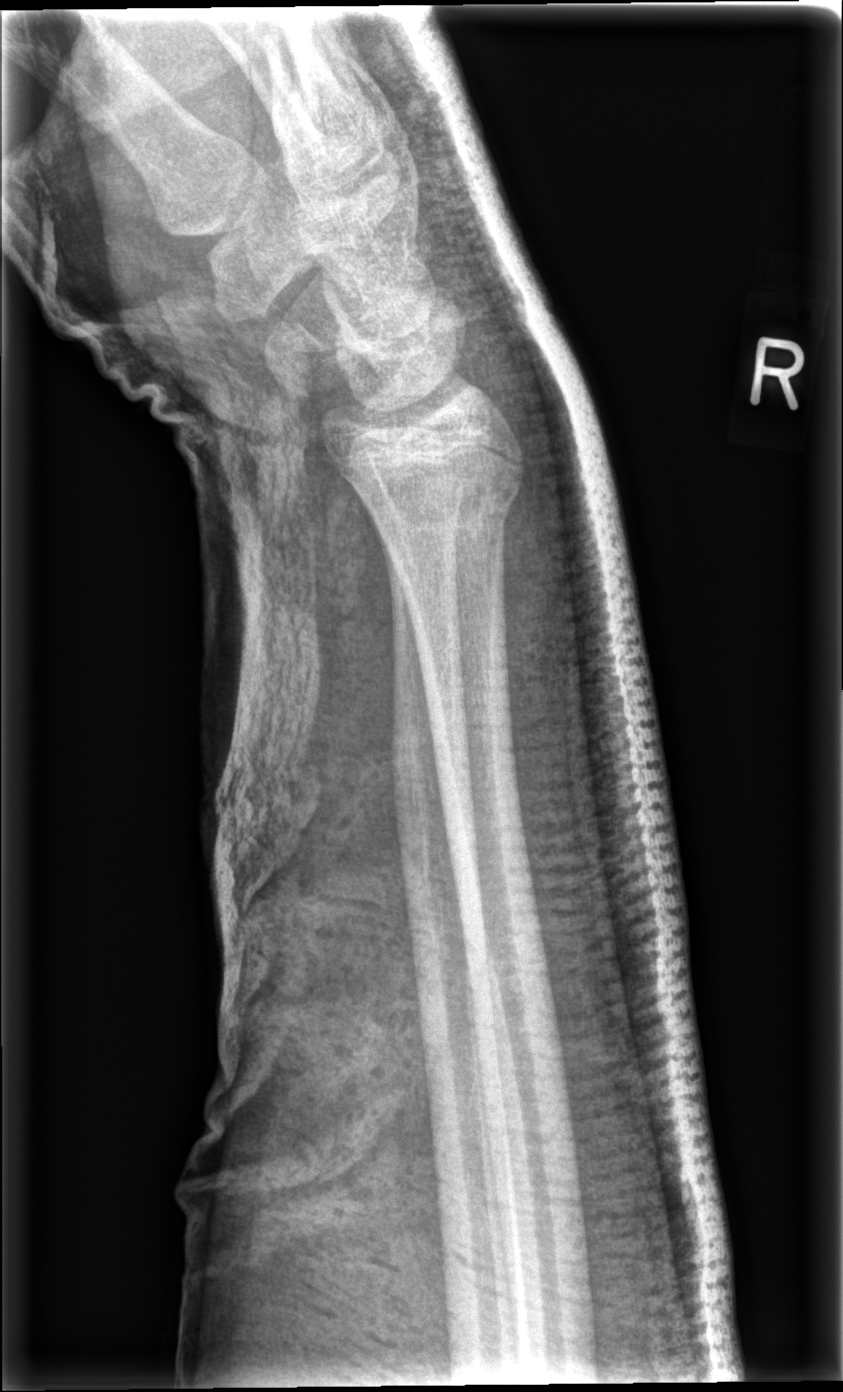

Lat projection · right wrist X-ray · acquired on Siemens · 843 x 1392 px.
Q: Fracture present?
A: Bone fracture: <360,471>-<526,540>
Q: AO code?
A: AO code 23r-M/3.1